PA projection, Lt wrist X-ray, cast in situ
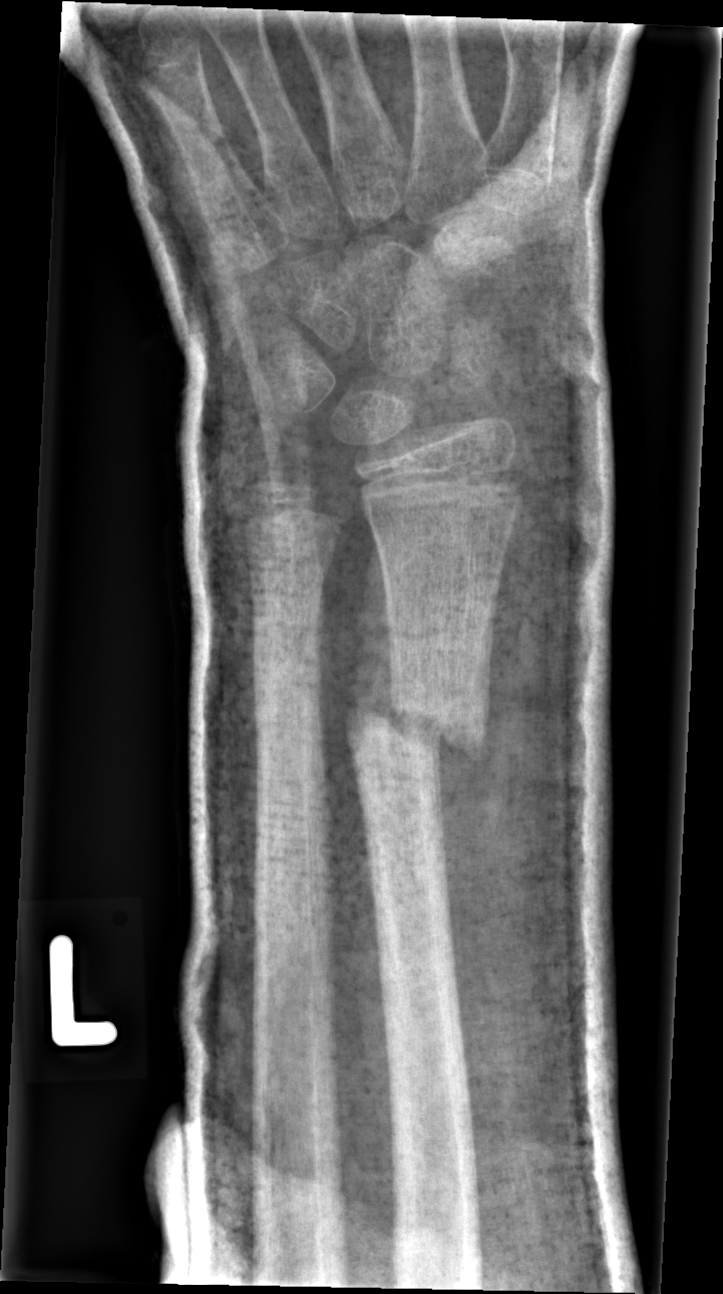 # coordinates are [x1, y1, x2, y2] in image pixels
fracture: 1 @ [x1=342, y1=671, x2=495, y2=783]
ao: 22r-D/4.1